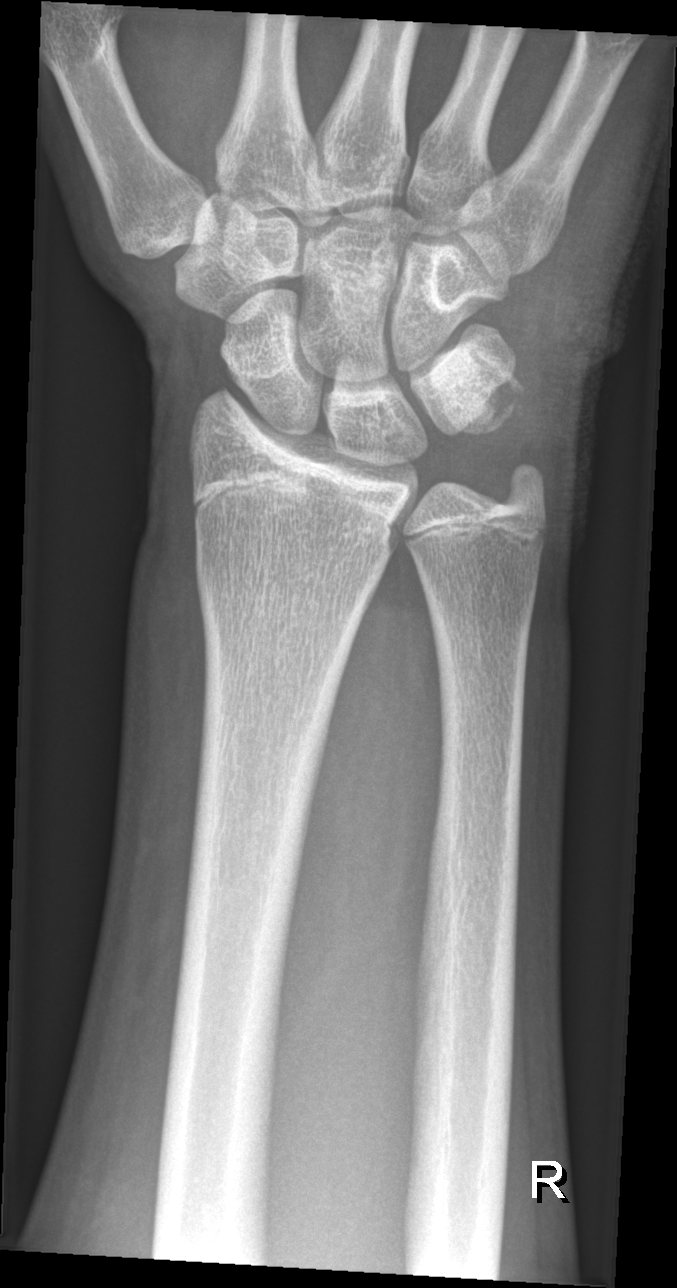 Right pediatric wrist radiograph, PA/AP view, 16.1y F, Siemens, 677 by 1288 pixels.
Fracture = none labeled